PA/AP projection · left plain radiograph of the wrist —

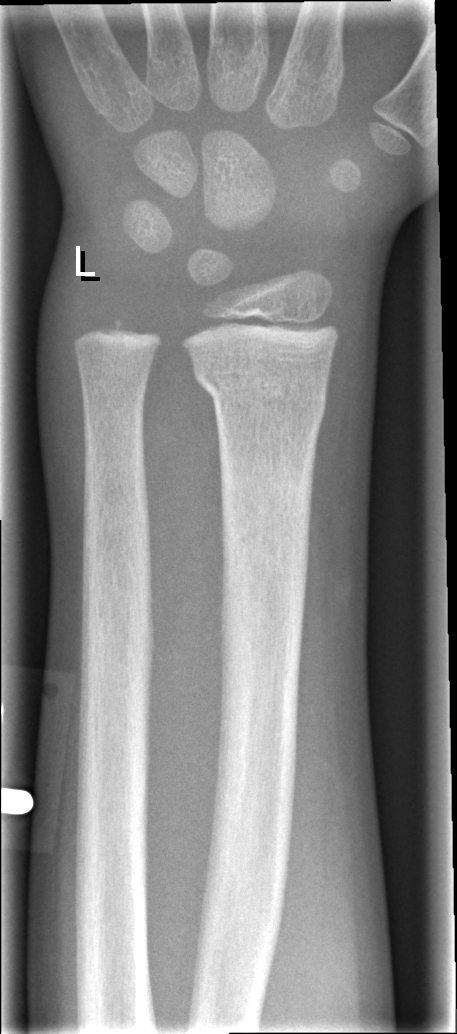
Fx: 1 @ [189, 356, 332, 432]